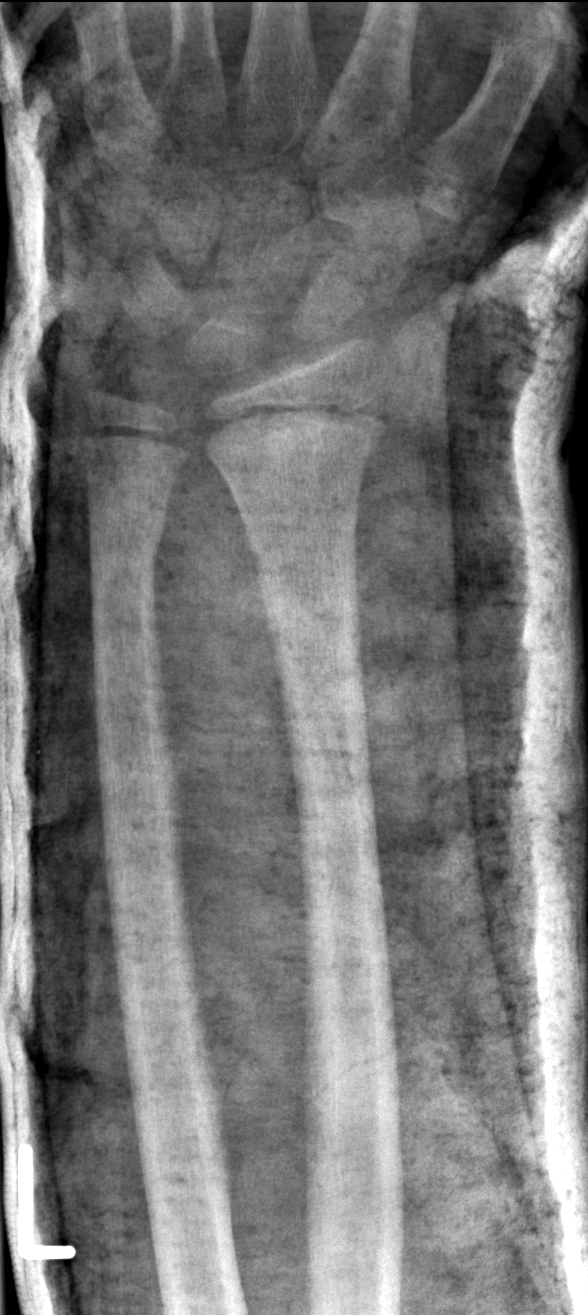
AP | L wrist X-ray | 8.8y M | in cast —
Fractures — (194, 401, 395, 483), (82, 525, 165, 596).